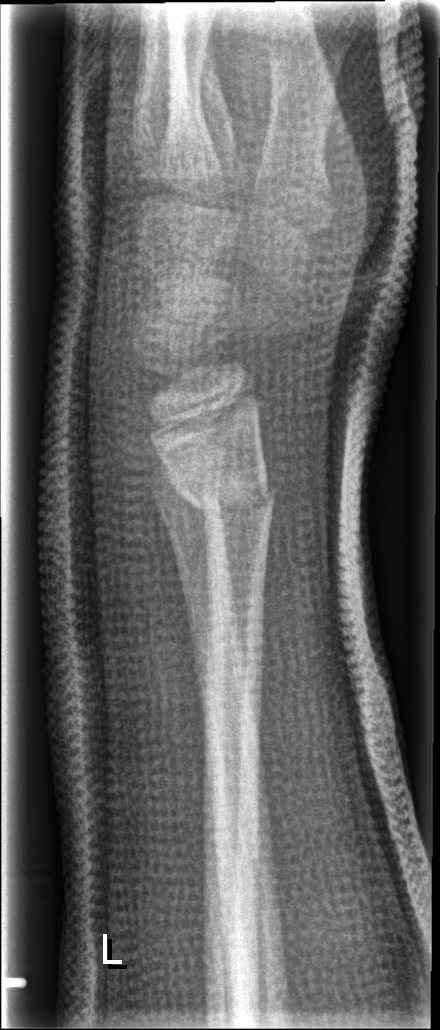

Lateral projection; L pediatric wrist radiograph; subsequent exam; 63.4 mm image width; 440 by 1030 pixels —
- Fracture — bbox(169, 463, 280, 530).
- Fracture classified AO/OTA 23r-M/3.1; 23u-M/2.1.